R wrist X-ray | lat projection | girl, 12.2 yo —

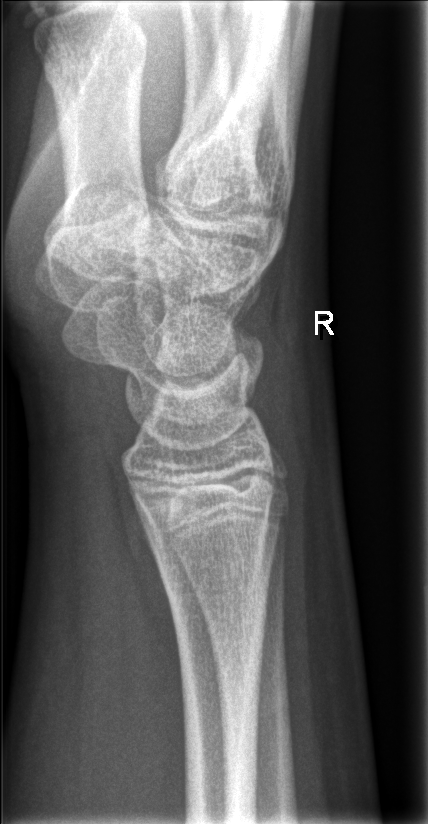
Fx: none.